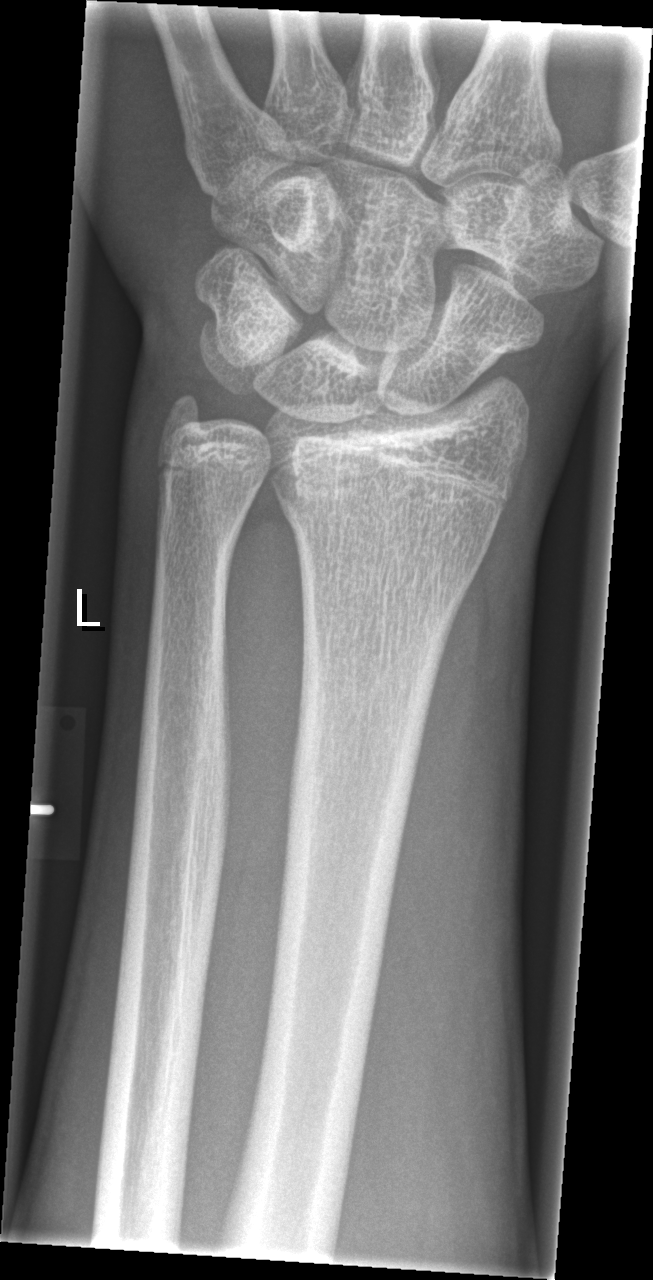

Posteroanterior view; left plain radiograph of the wrist; age 16.1 y, boy; image 94.0 mm wide —
Q: What is the AO/OTA classification?
A: AO code 23r-M/2.1
Q: Is there a fracture?
A: Fx: present but not clearly seen in this view